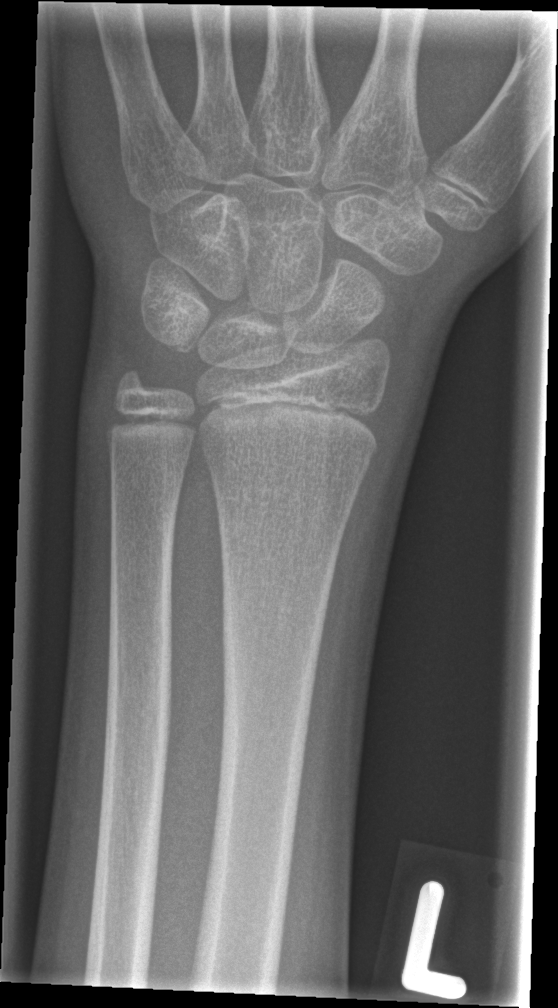

Left wrist XR; posteroanterior view:
FINDINGS — Fx: none.